Posteroanterior | Rt wrist X-ray | follow-up —

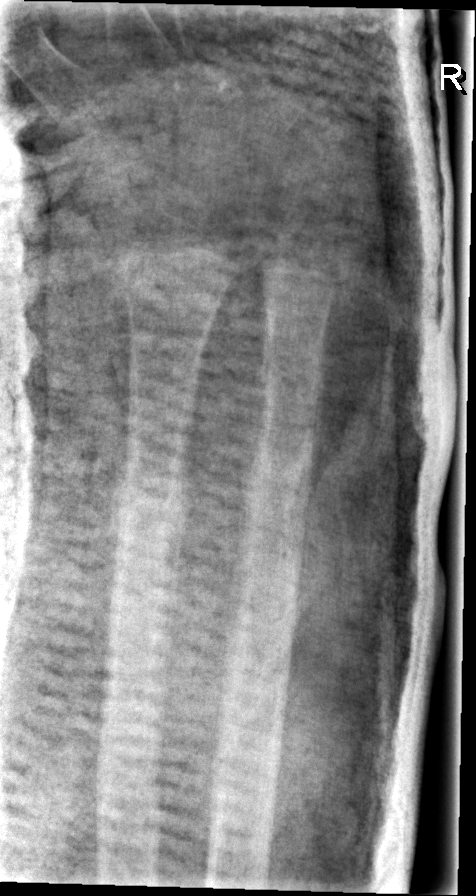 AO/OTA classification: 22-D/2.1.
Fracture present, but no bounding box because it is not clearly seen in this view.